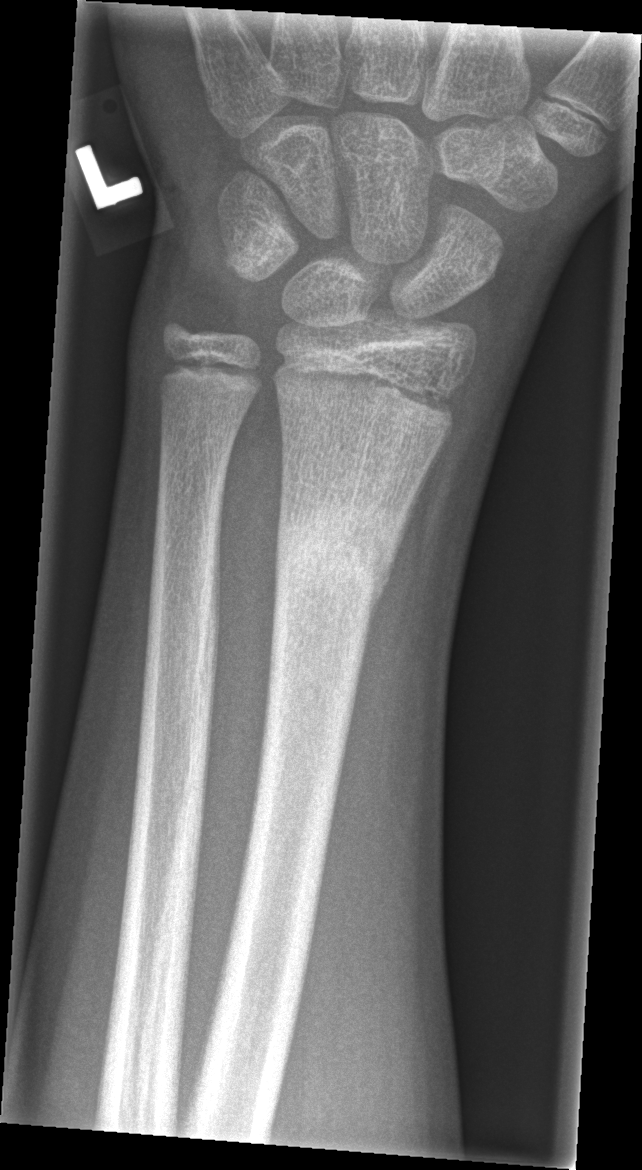 AP view; left wrist radiograph; acquired on Siemens —
FINDINGS — One fracture at 270,497,412,621.